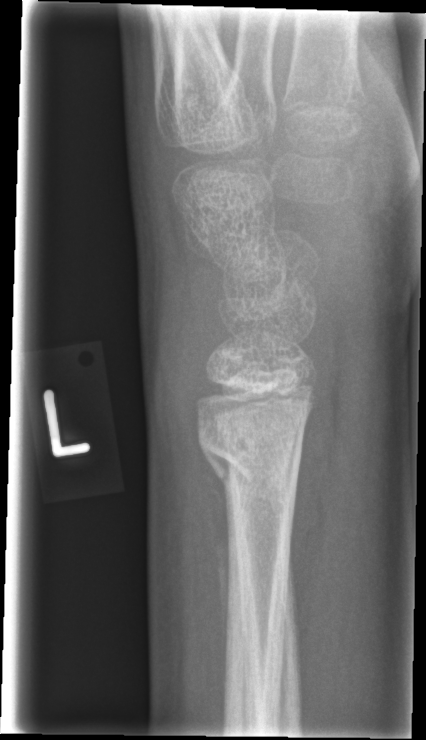
Lateral projection, left wrist plain film, follow-up study:
{
  "fracture": "[x1=193, y1=412, x2=307, y2=503]",
  "osteopenia": "present",
  "periostealreaction": "1 @ [x1=205, y1=471, x2=231, y2=697]"
}